Posteroanterior view; Lt wrist plain film; acquired on Siemens: 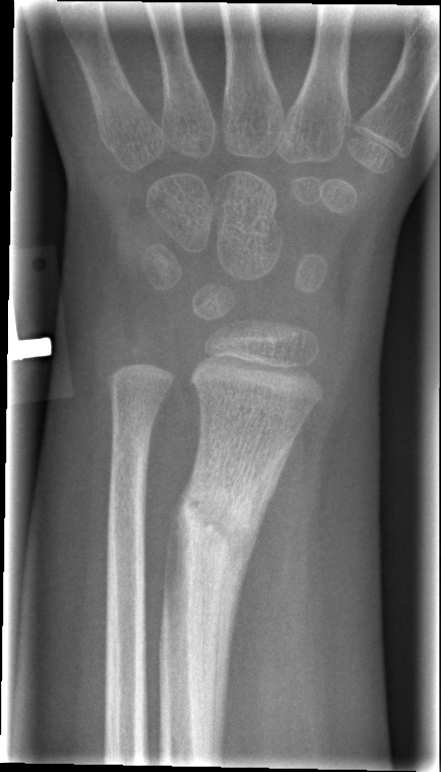

* Periosteal reaction identified at [212, 442, 295, 763].
* Fracture identified at [172, 473, 260, 563].